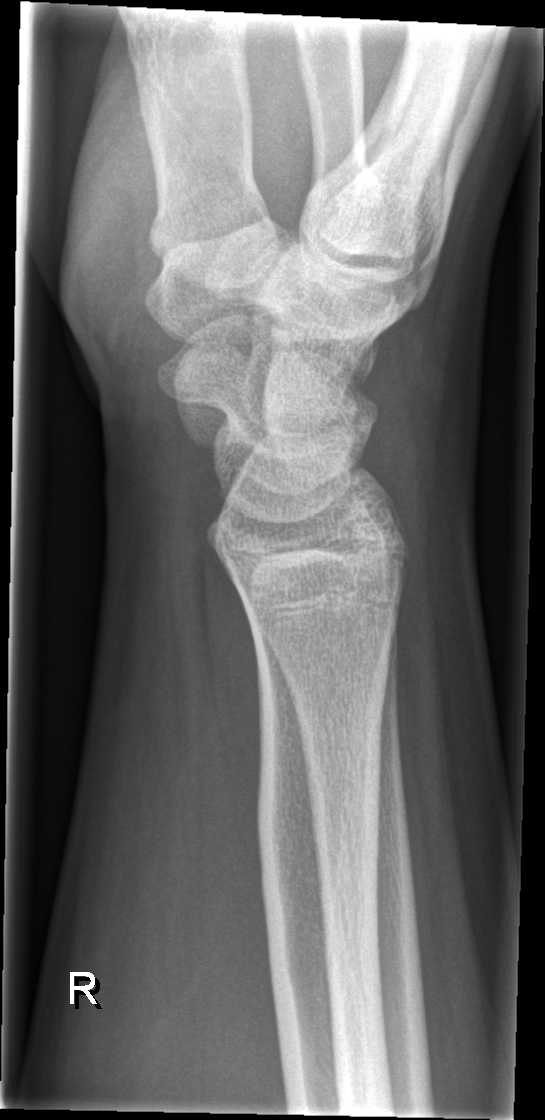

Right wrist plain radiograph of the wrist | lat view | age 16.3 y, boy | follow-up | image 78.5 mm wide
- No fracture annotation.